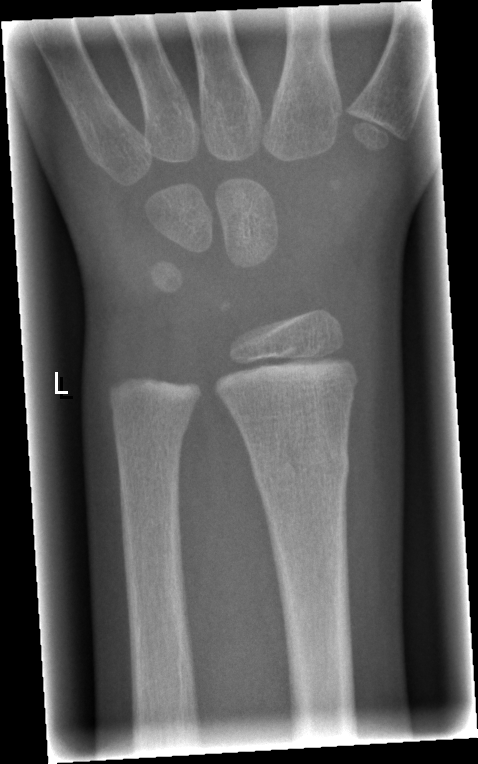
Left wrist radiograph; PA/AP view; boy, 6.1 yo.
Fx: 2 @ 249,443,352,493; 112,415,192,455
AO code: 23-M/2.1